AP projection; right wrist X-ray; 6.5y F.

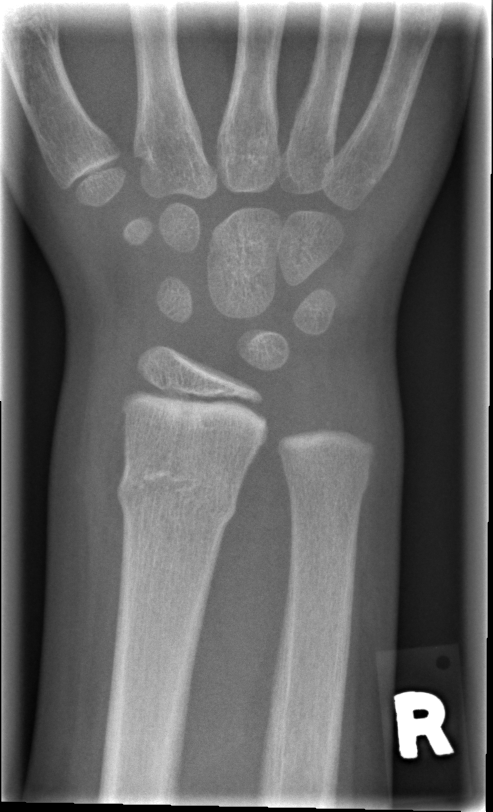
FINDINGS: AO code 23-M/2.1. Fx identified at [112, 455, 246, 537] [279, 454, 374, 513].